Lateral · left wrist X-ray · pediatric patient (female, age 11.9) · in cast:
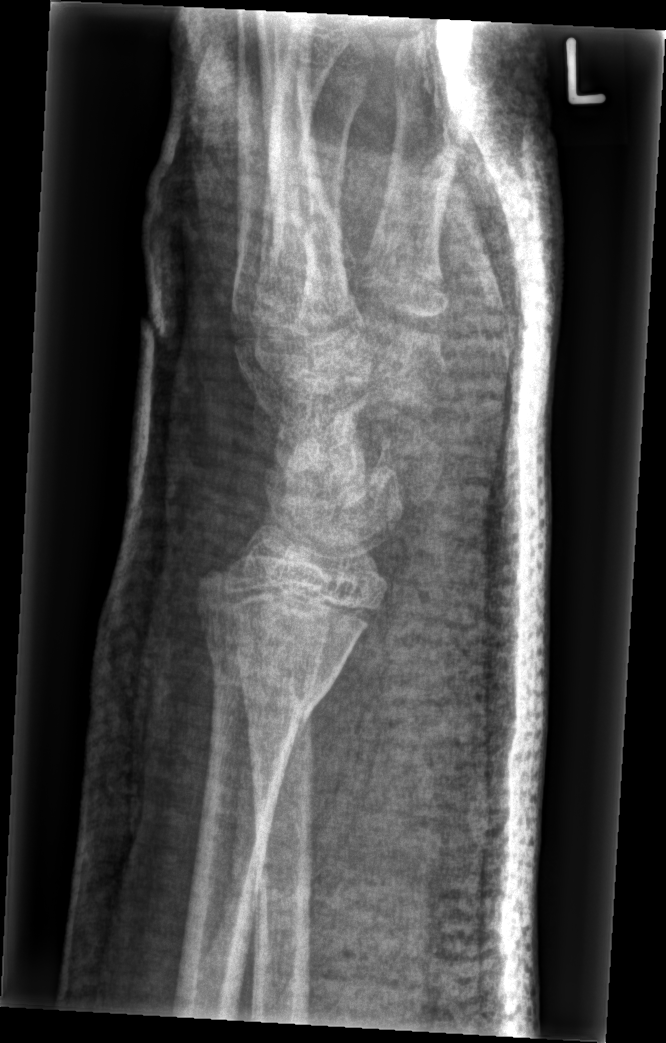 (boxes as x1,y1,x2,y2 (top-left / bottom-right, pixel units))
Fracture = 1 @ 196 568 376 731
Osseous lesion = 285 440 330 474
AO classification = 23r-M/3.1; 23u-M/2.1